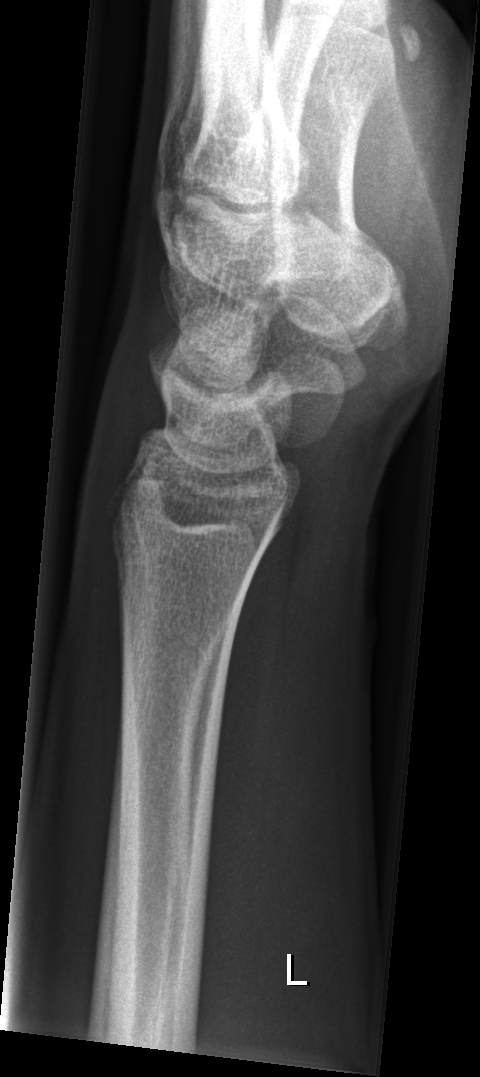 Lateral view; left wrist radiograph; age 17.8 y, male; image width 69.1 mm; image size 480x1077
- No fracture labeled.